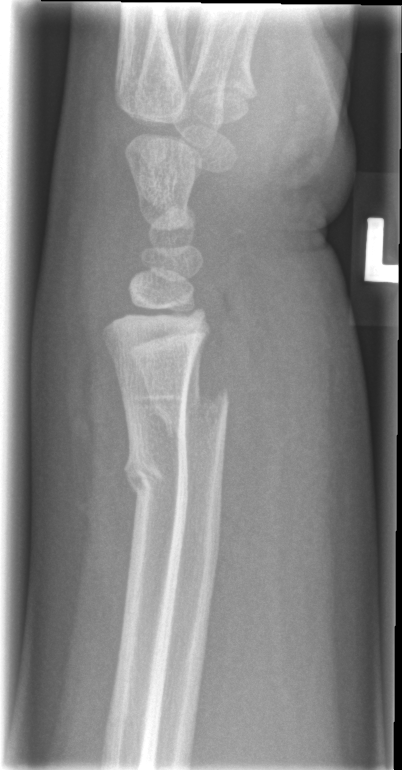

Lat view, L wrist X-ray —
Fractures — (143, 378, 232, 439), (120, 444, 191, 515). Fracture classified AO/OTA 23r-M/2.1; 23u-M/3.1.